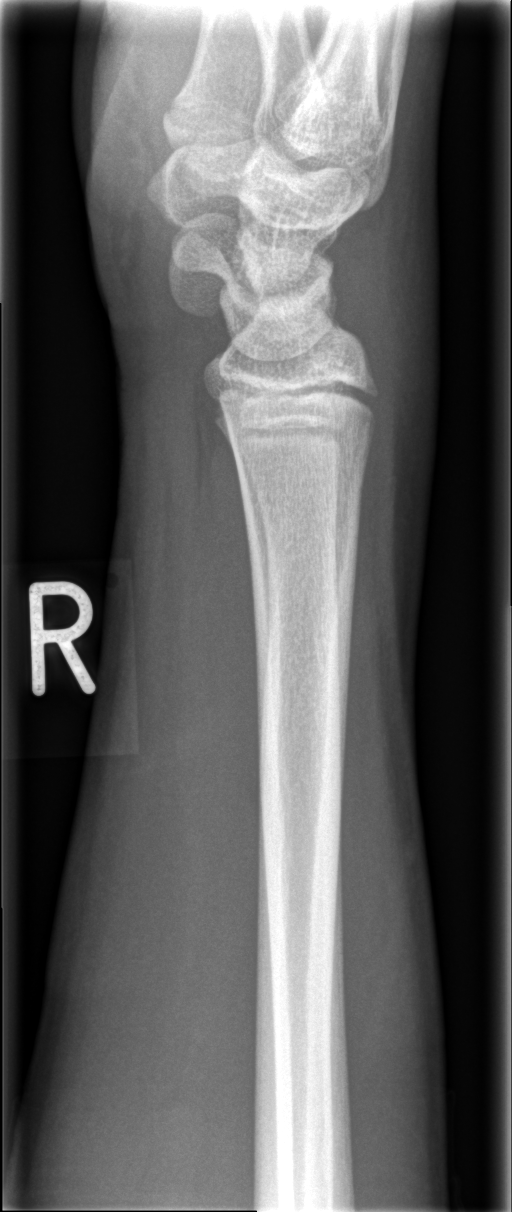
Lat · right wrist plain radiograph of the wrist · 14.1-year-old male · acquired on Siemens · image size 512x1212
Fx: none labeled